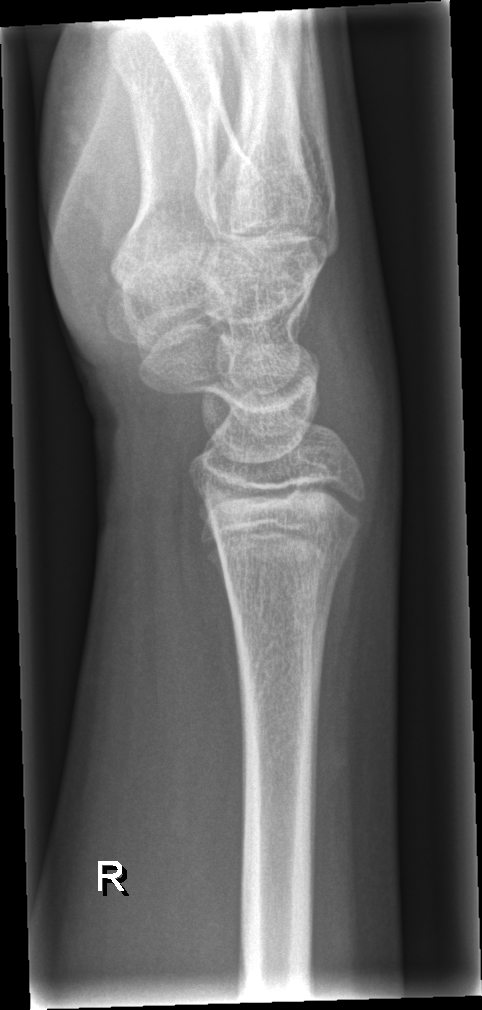 Lateral projection | right wrist plain film | age 14.1 y, girl —
Findings: (pixel coordinates, top-left origin, xyxy) Fracture: [217, 527, 357, 596]. AO code 23r-M/2.1.